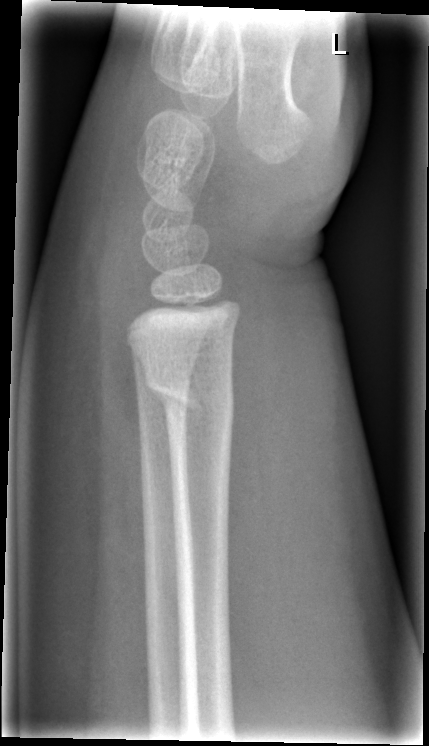
Lateral projection | L wrist XR | 4.9-year-old female.
Findings: (bounding boxes in image-pixel xyxy) Bone fracture identified at [139, 368, 238, 437]. Fracture classified AO/OTA 23r-M/2.1.